Left pediatric wrist radiograph; lateral; presentation radiograph; 380x798:

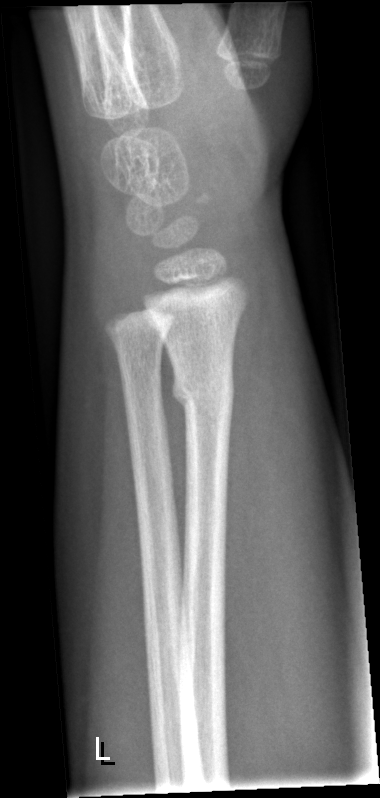
{"fracture": "[x1=169, y1=365, x2=239, y2=422]", "ao": "23r-M/2.1"}